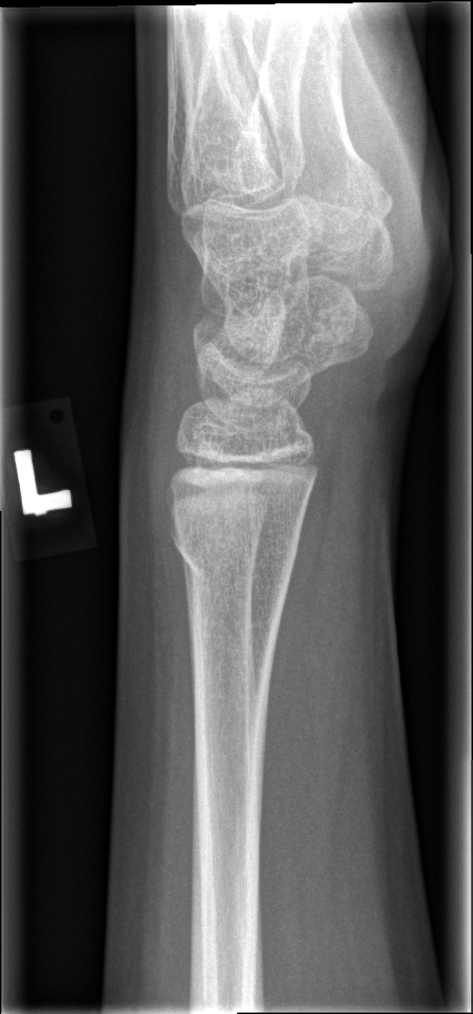 Lat projection, left wrist radiograph, image size 473x1014
Fx: [x1=166, y1=505, x2=299, y2=588]
AO code: 23r-M/2.1